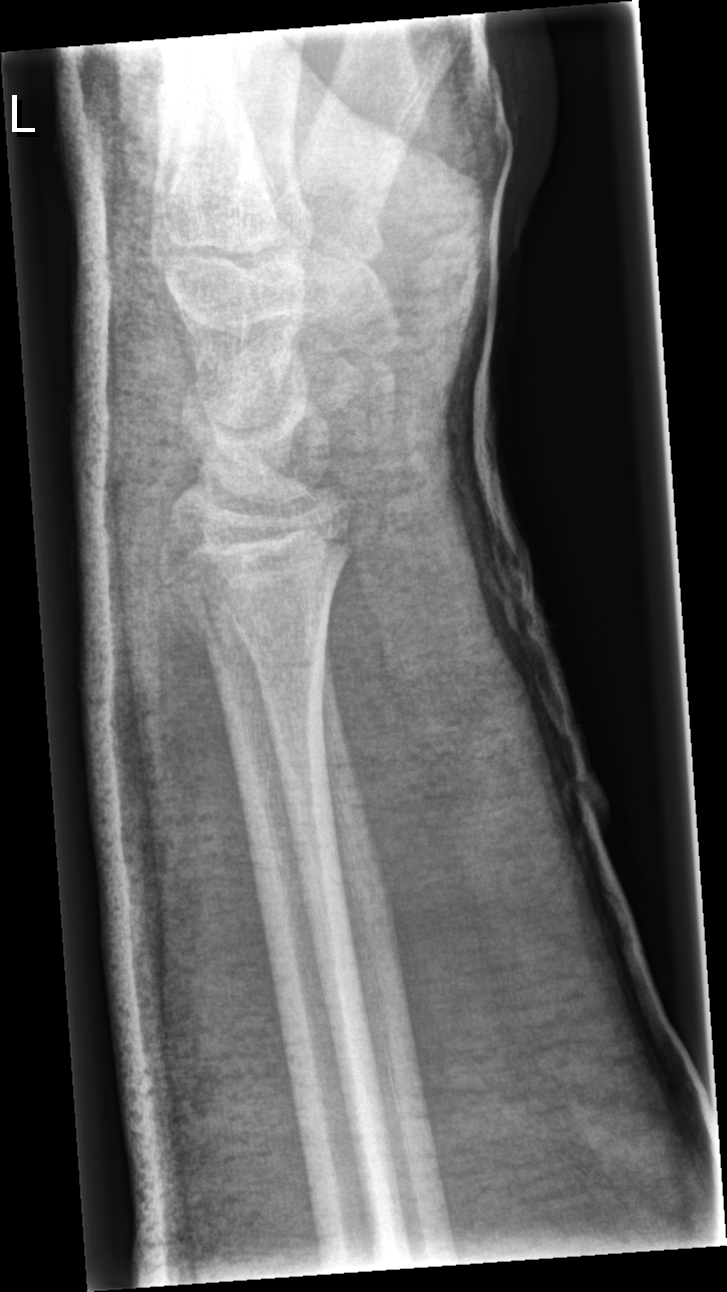 Lt wrist X-ray; lat view; subsequent exam; acquired on Siemens —
Coordinates are [x1, y1, x2, y2] in image pixels.
Fracture classified AO/OTA 23r-M/3.1; 23u-E/7.
Fracture — (left=153, top=534, right=356, bottom=659).